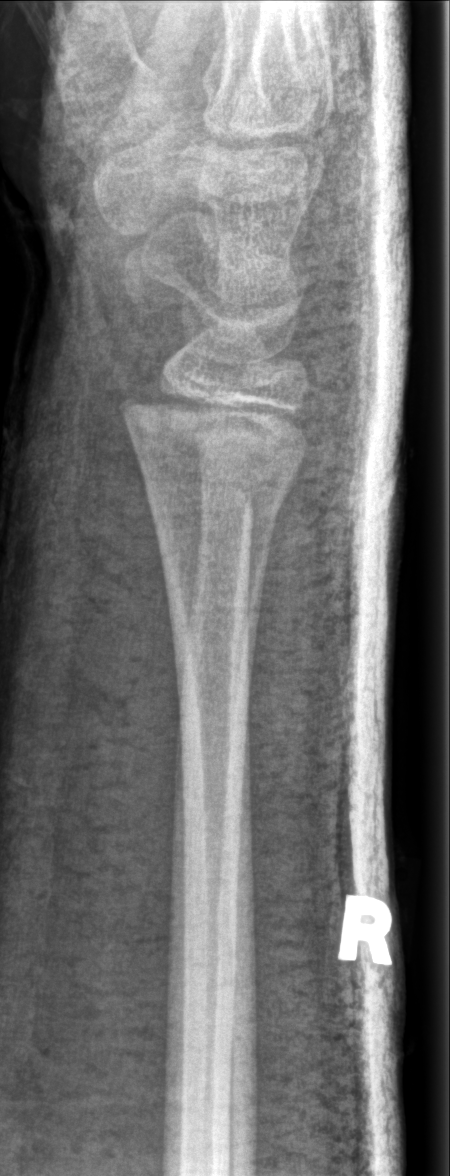
Right wrist radiograph; lat; follow-up study; imaged through cast; detector: Siemens —
bone fracture = 105,374,316,491
AO/OTA = 23r-E/2.1; 23u-E/7